Right wrist plain film, lat projection, girl, 11.9 yo. 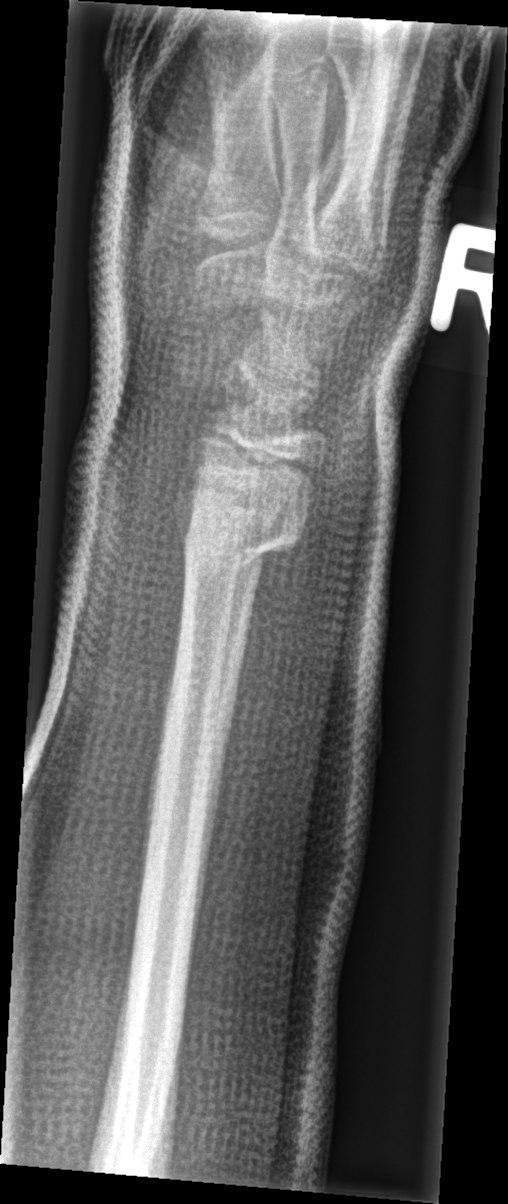

Bone fracture identified at [178, 520, 303, 572].